Rt wrist XR | AP projection | 16y M | index exam | acquired on Siemens | image size 654x1010 — 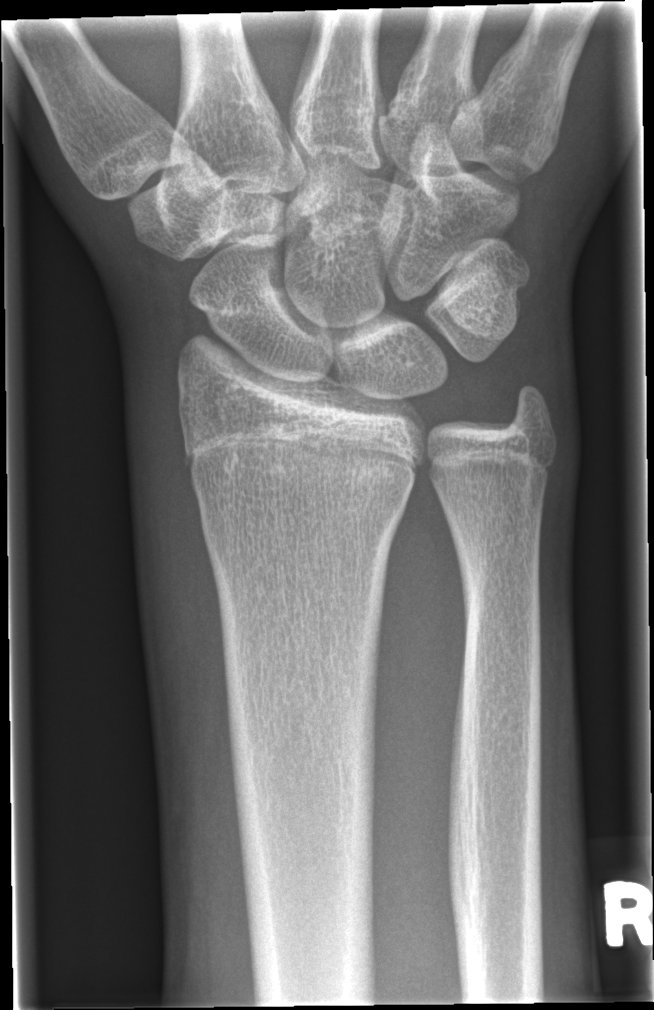
{
  "fracture": "none labeled"
}